Left wrist pediatric wrist radiograph · lateral · age 11 y, girl · image width 68.3 mm · 474 x 818 px 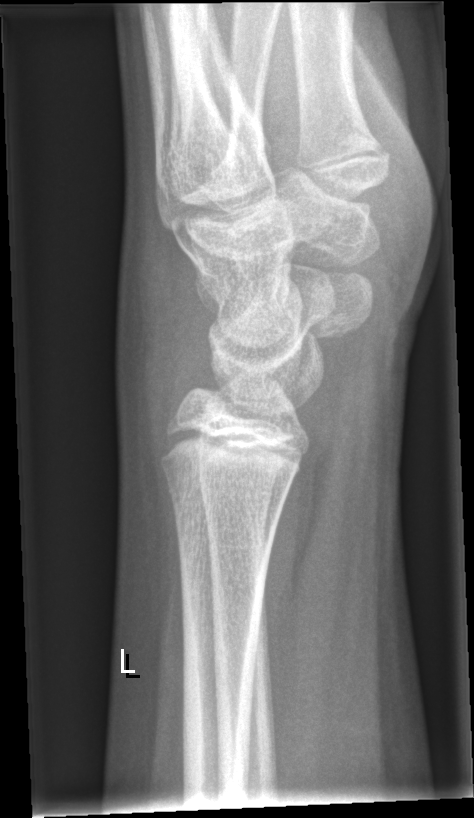 Fracture: none labeled.